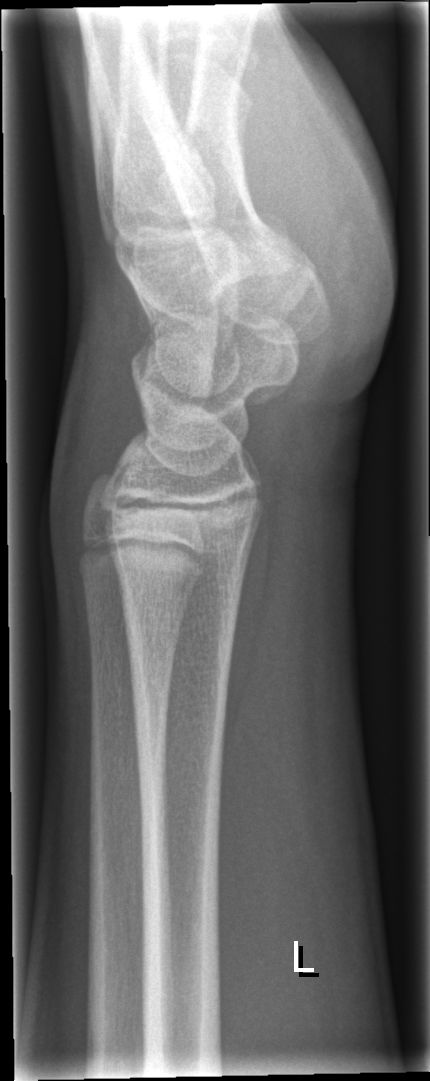

Left plain radiograph of the wrist, lateral, pediatric patient (male, age 15):
FINDINGS: No fracture labeled.